Left wrist X-ray; AP projection; boy, 8 yo; image 168.9 mm wide —

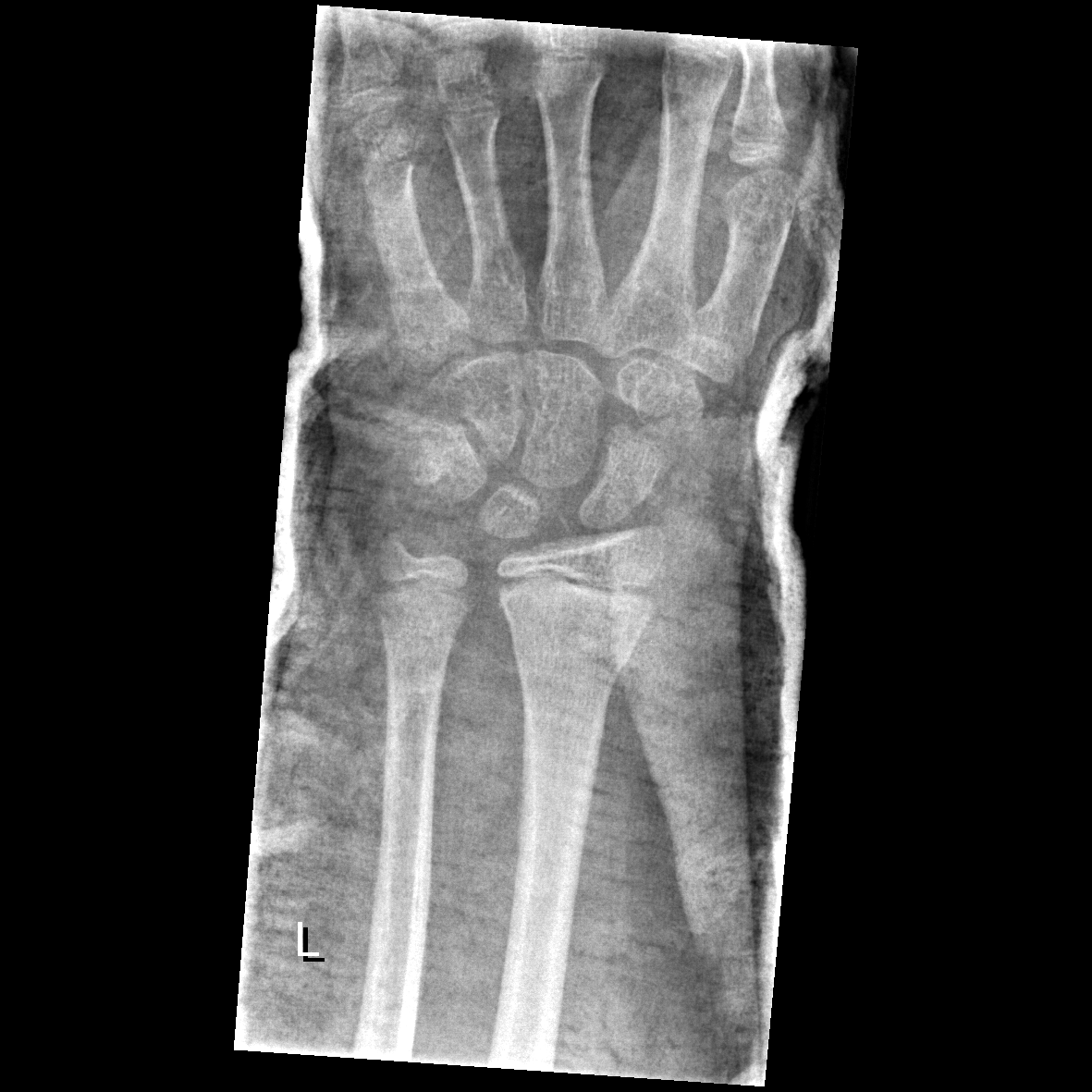
FINDINGS: AO code 23r-M/2.1. Fx identified at 509,629,632,684.